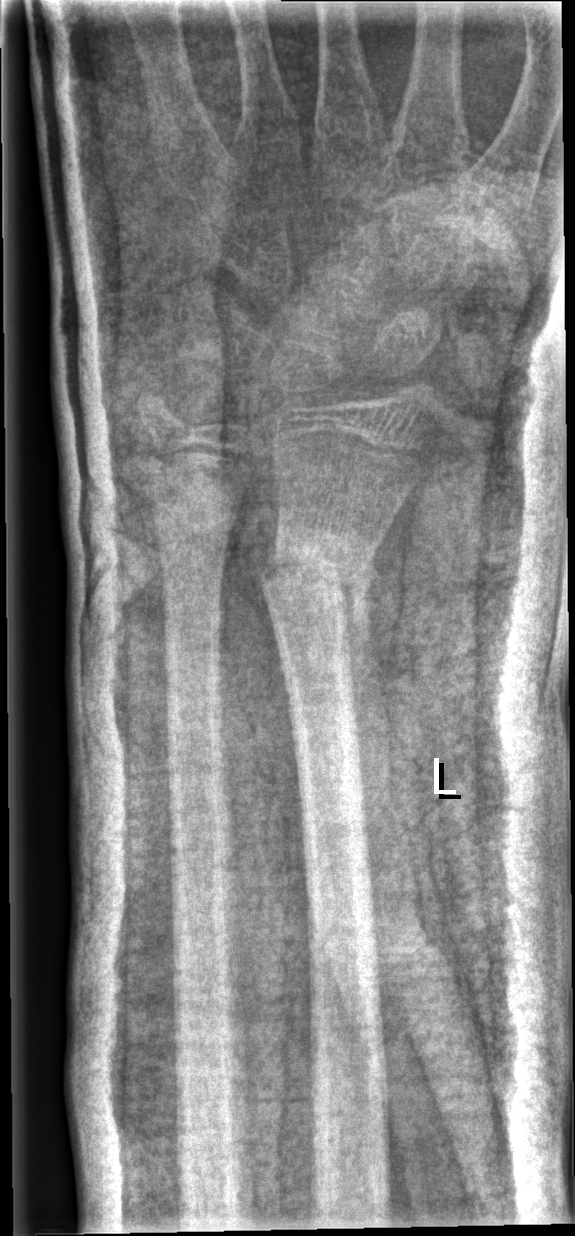 Posteroanterior view, left wrist plain radiograph of the wrist, pediatric patient (male, age 12.8), follow-up, imaged through cast, 575 x 1236 px:
{"periostealreaction": "1 @ (341, 549, 382, 742)", "ao": "23r-M/3.1; 23u-M/2.1", "fracture": "1 @ (257, 530, 387, 645)"}